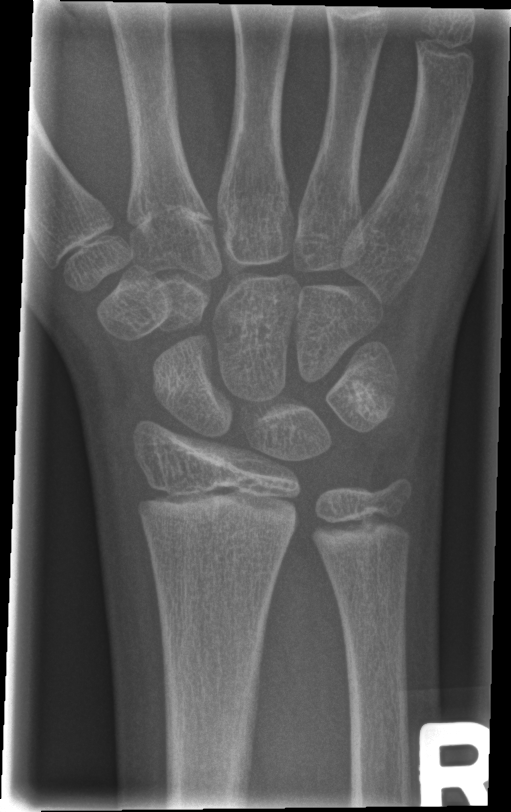 Rt wrist XR · posteroanterior view · index exam · 511 x 812 px.
bone fracture = none labeled